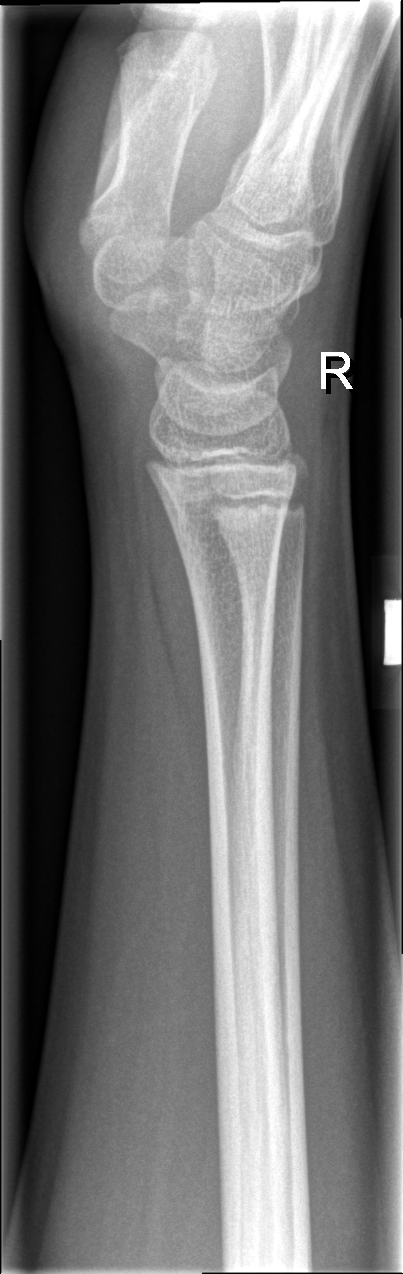

Lateral projection, Rt wrist radiograph
Fracture: none labeled.